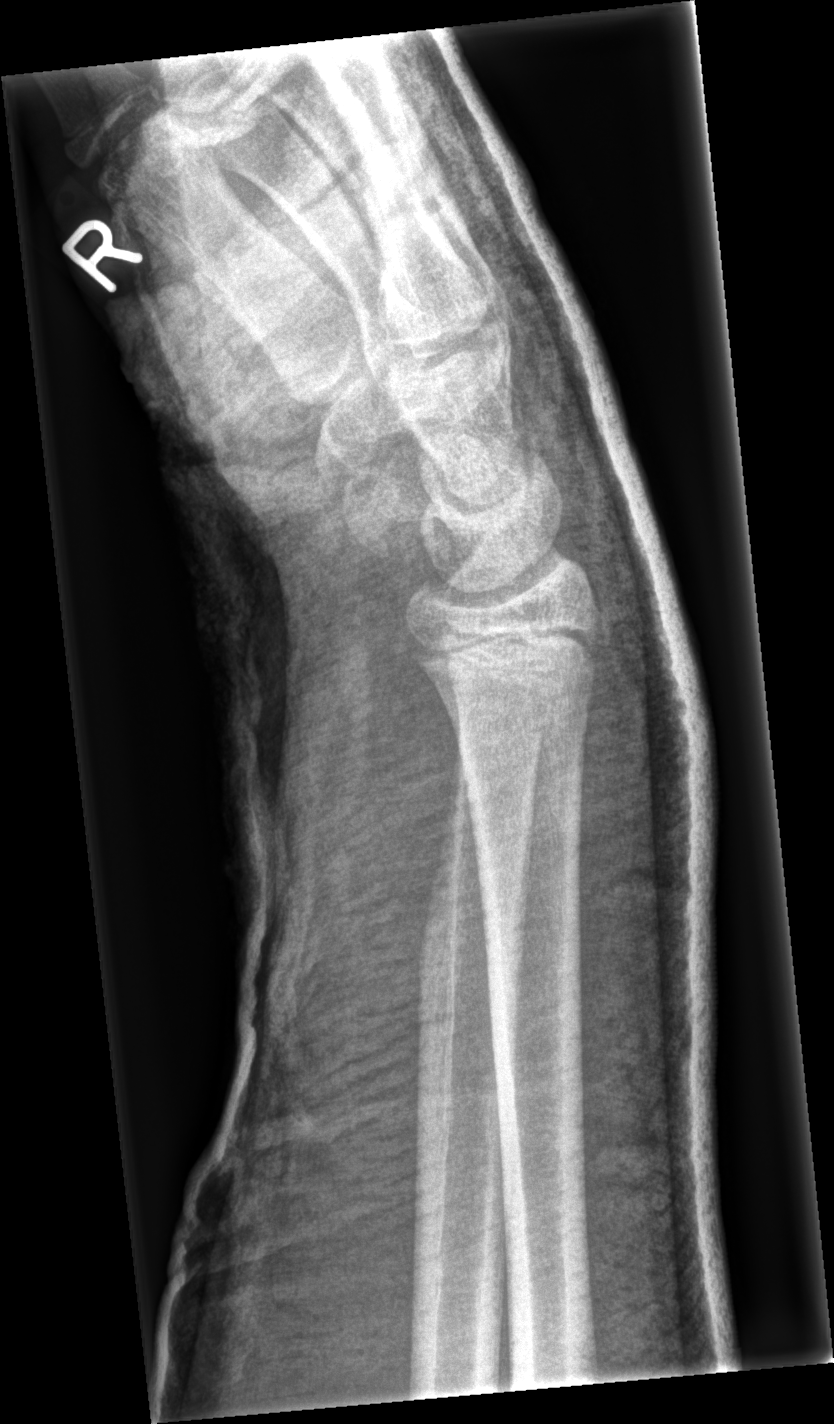
Lateral projection; right wrist plain film; follow-up study; cast present:
Fracture present, but no bounding box because it is not clearly seen in this view.